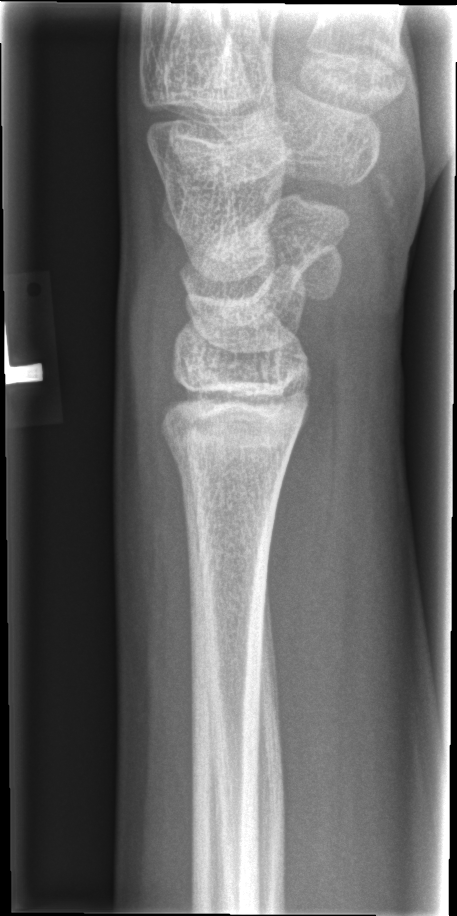
Lat projection; left wrist radiograph.
Findings: (boxes as x1,y1,x2,y2 (top-left / bottom-right, pixel units)) AO code 23r-M/2.1. Fx identified at 163 423 294 498.